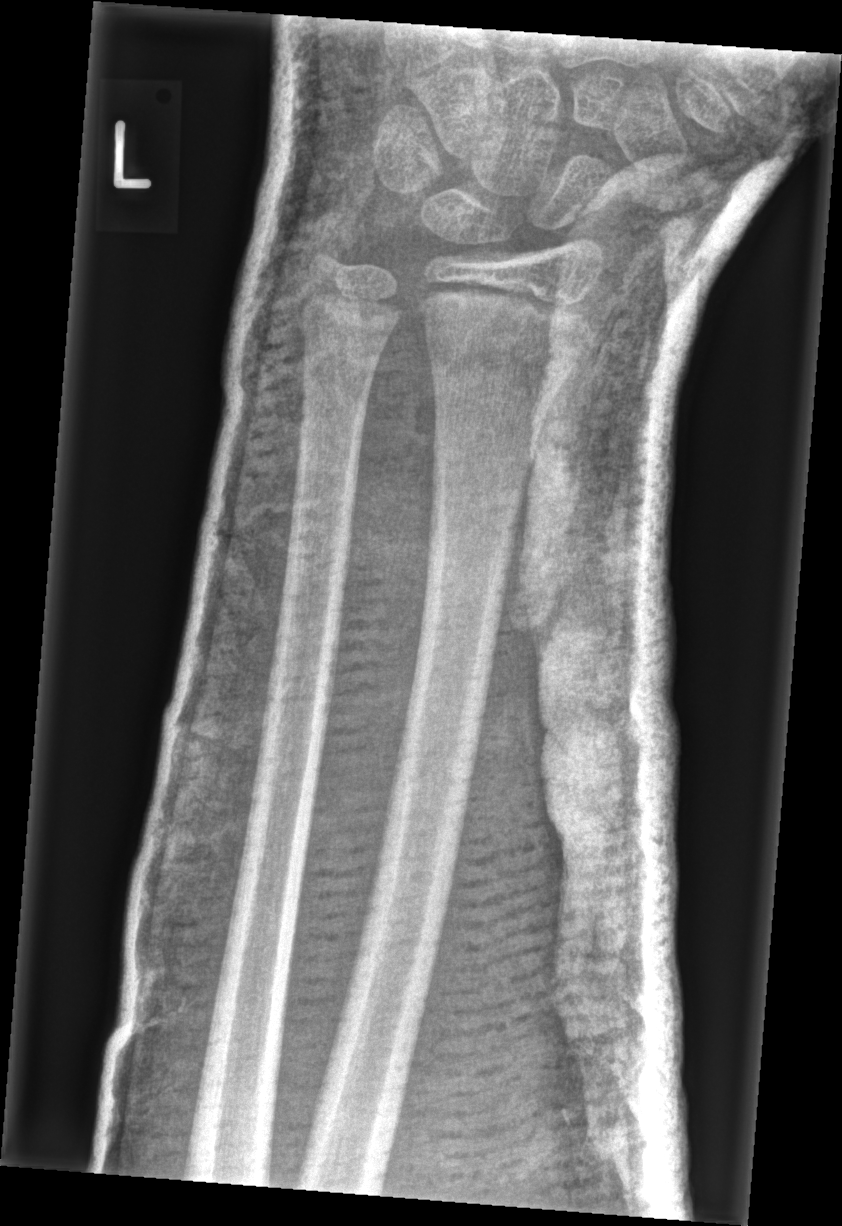
PA view, L wrist radiograph, image 121.2 mm wide
Bone fracture = [x1=419, y1=295, x2=596, y2=430]